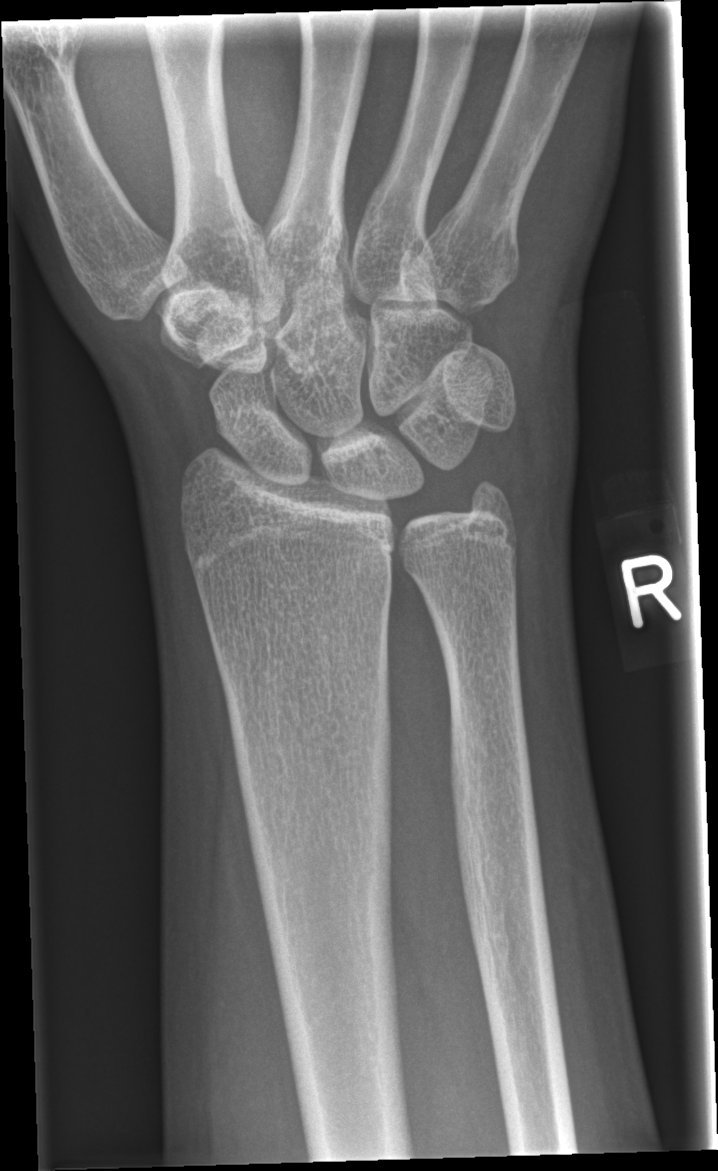

AP view; right wrist plain film; pediatric patient (female, age 15.9); presentation radiograph.
Fracture: none labeled.